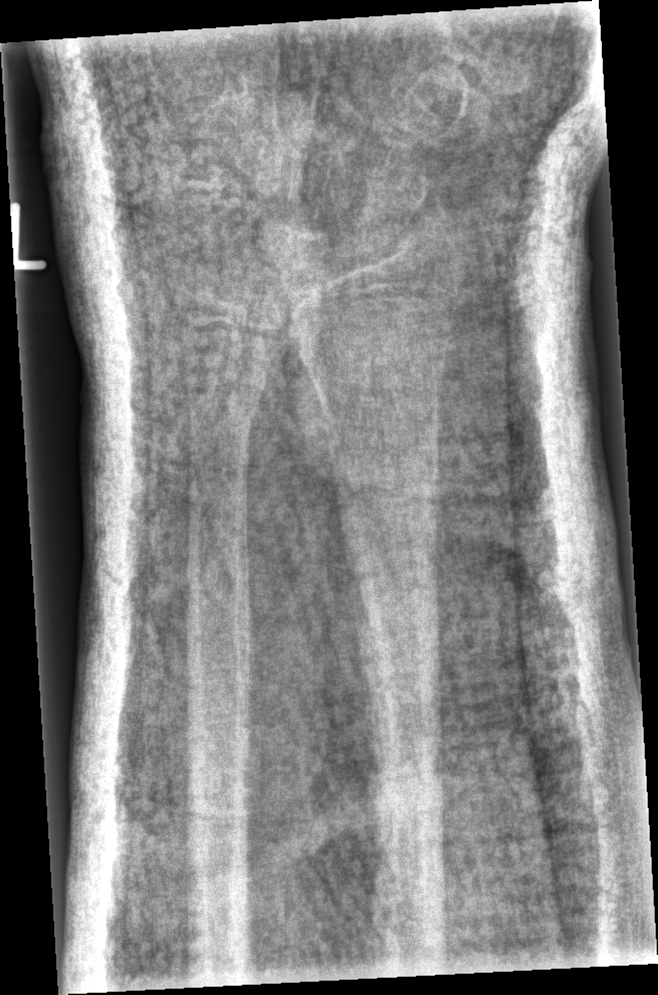 L wrist radiograph · AP view · follow-up · cast in situ · acquired on Siemens.
FINDINGS — AO code 23r-M/3.1; 23u-M/2.1. Fx — [327, 469, 446, 539].